L pediatric wrist radiograph | lateral | 8.8-year-old girl
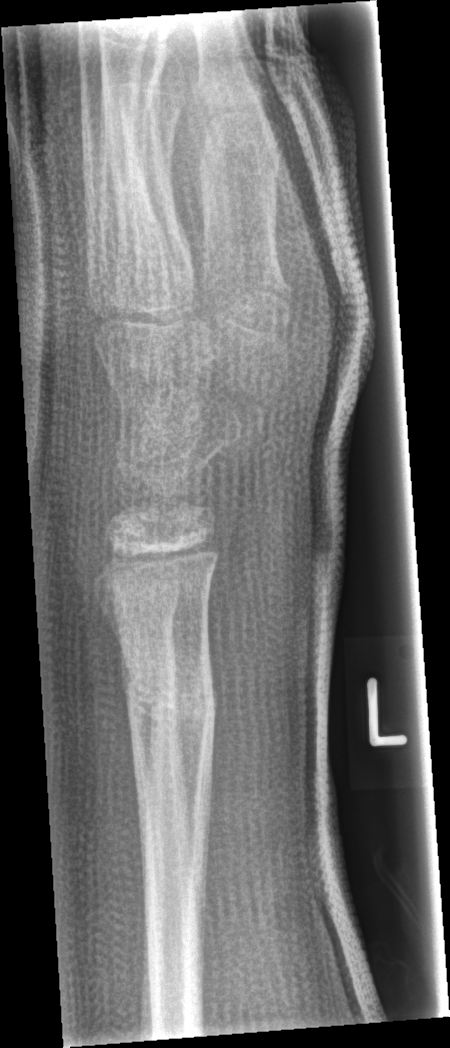
Two Fx at (left=117, top=649, right=222, bottom=761), (left=100, top=574, right=187, bottom=651).
AO code 23r-M/3.1; 23u-M/2.1.
Reduced bone mineral density.